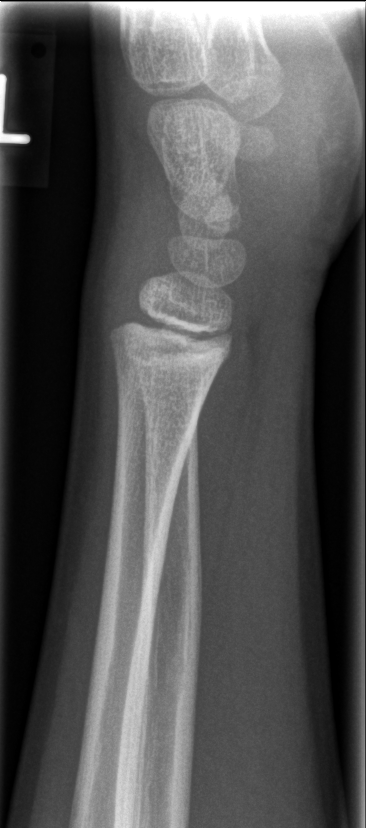 Left wrist plain radiograph of the wrist · lateral projection · 52.7 mm image width
- No Fx annotated.